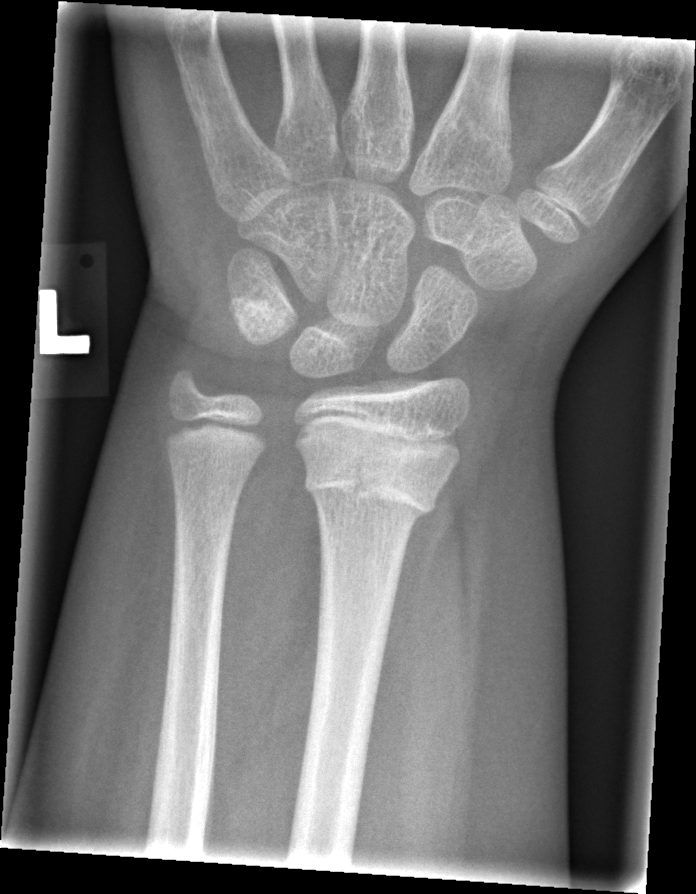

PA view | L wrist XR | pediatric patient (male, age 8) | presentation radiograph.
• Fracture — 303,447,445,527.
• Fracture classified AO/OTA 23r-M/2.1.